L plain radiograph of the wrist · lat projection · 13.7-year-old female · follow-up:

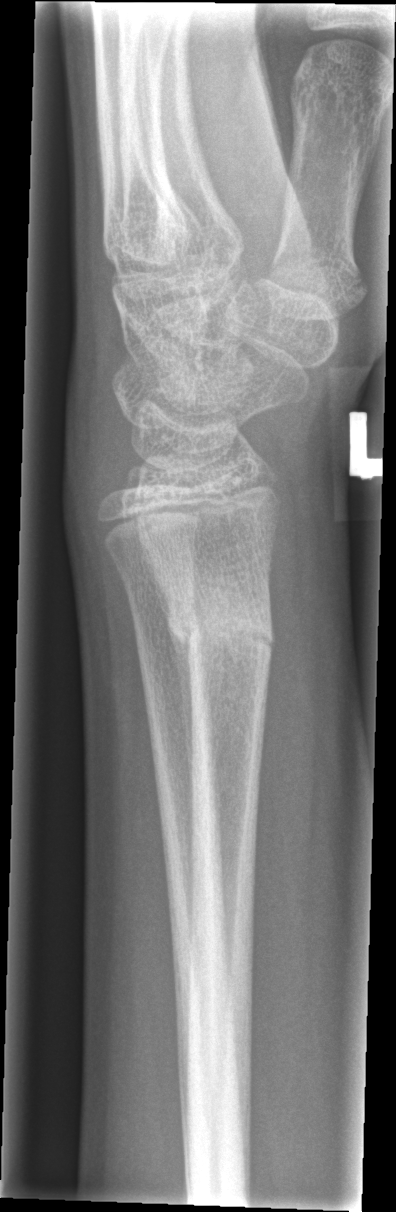

Bone fracture: [x1=155, y1=571, x2=278, y2=668].
Fracture classified AO/OTA 23r-M/3.1; 23u-E/7.
Periosteal new bone: [x1=166, y1=623, x2=196, y2=839].